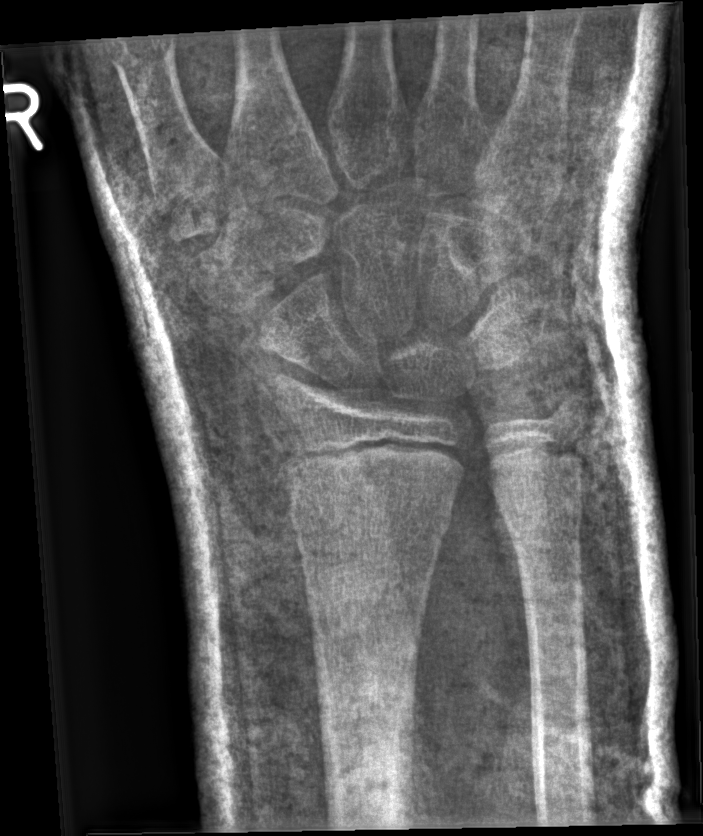

PA/AP projection · R wrist X-ray · follow-up study:
(pixel coordinates, top-left origin, xyxy)
bone fracture = (283, 480, 455, 548)